Left wrist radiograph · lateral · male, 7.1 yo · detector: Siemens:
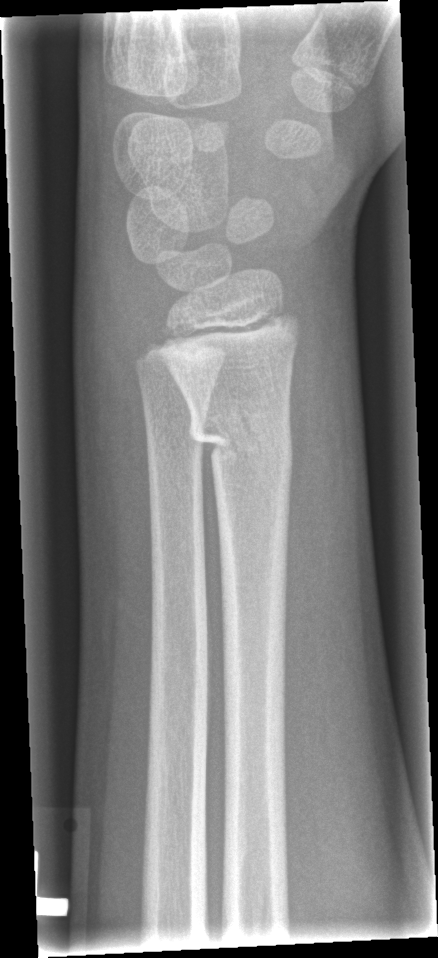
* Bounding boxes in image-pixel xyxy.
* Fracture: bbox(183, 398, 297, 467).